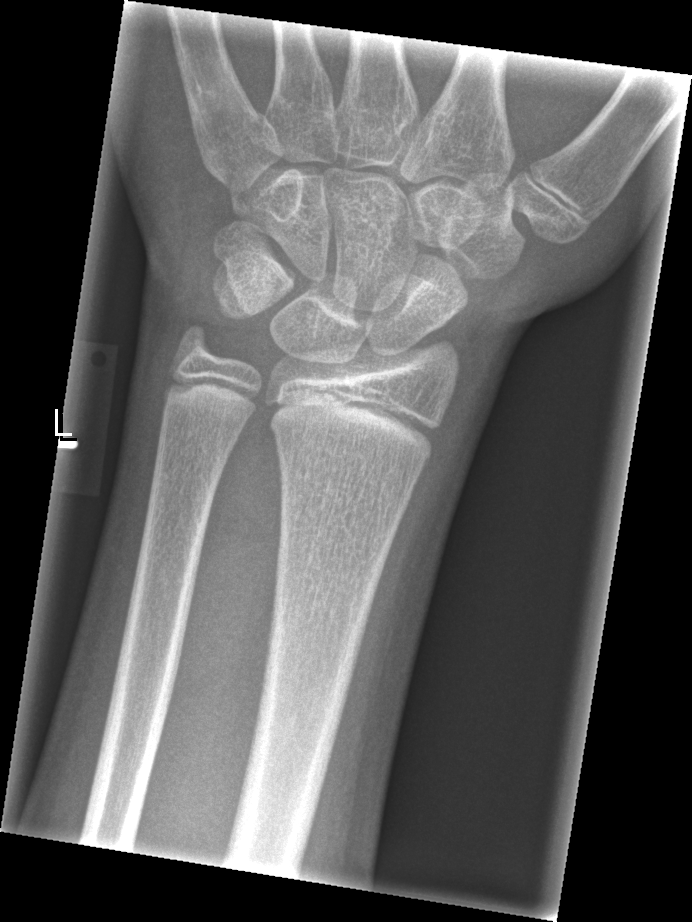 Left wrist XR · posteroanterior · 99.6 mm image width —
- No fracture labeled.